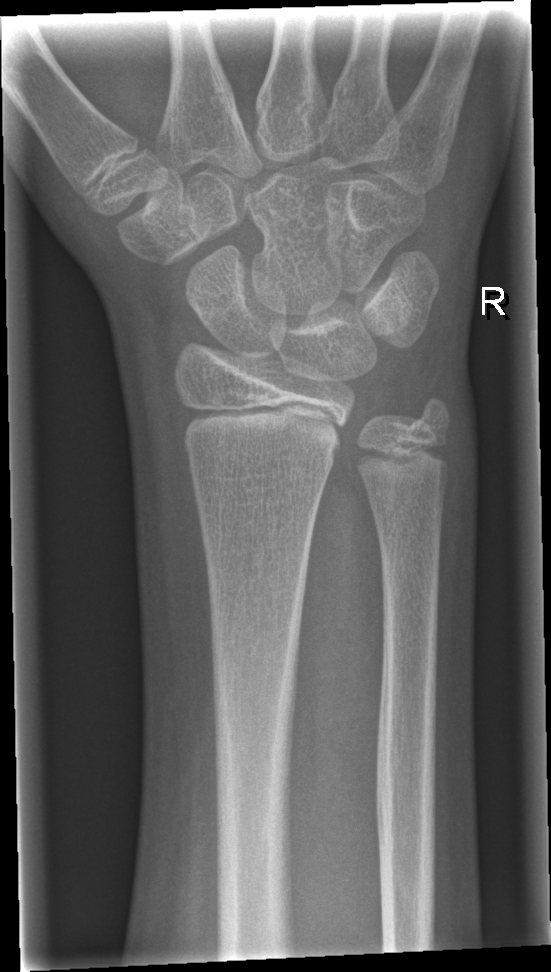
Right wrist plain film · PA view.
FINDINGS: Fx: none.